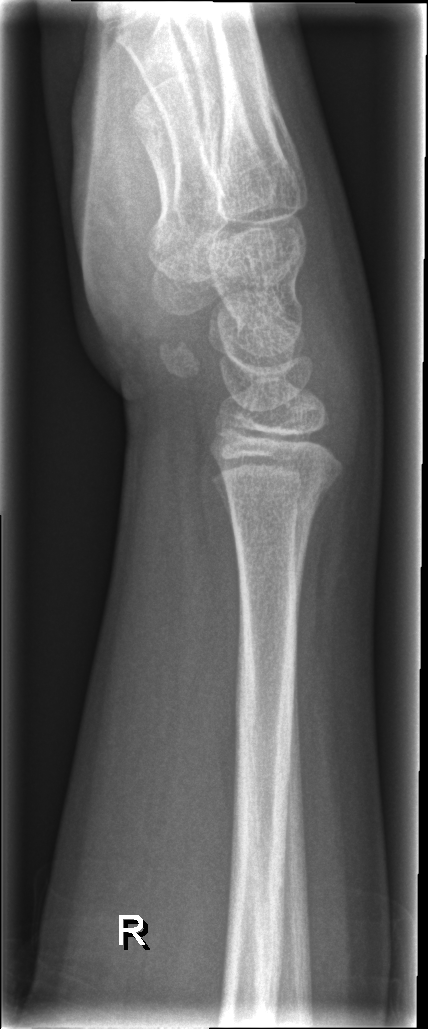 Right wrist X-ray; lat; acquired on Siemens; image width 61.6 mm:
Bone fracture: (215, 463, 346, 519). Fracture classified AO/OTA 23r-M/2.1.